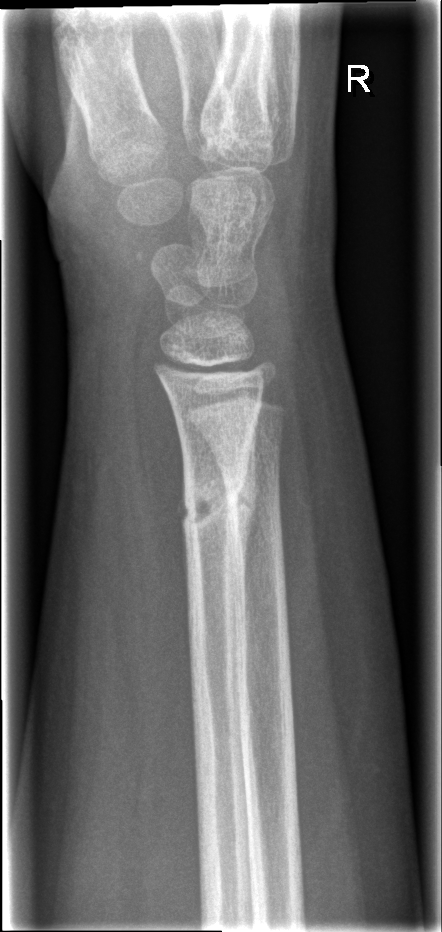

R pediatric wrist radiograph | lateral projection | age 7.2 y, girl | subsequent exam
Fracture classified AO/OTA 23r-M/3.1.
Osteopenic.
Fx: [176, 448, 257, 549].
Periosteal thickening identified at [236, 418, 258, 579] [177, 449, 191, 623].